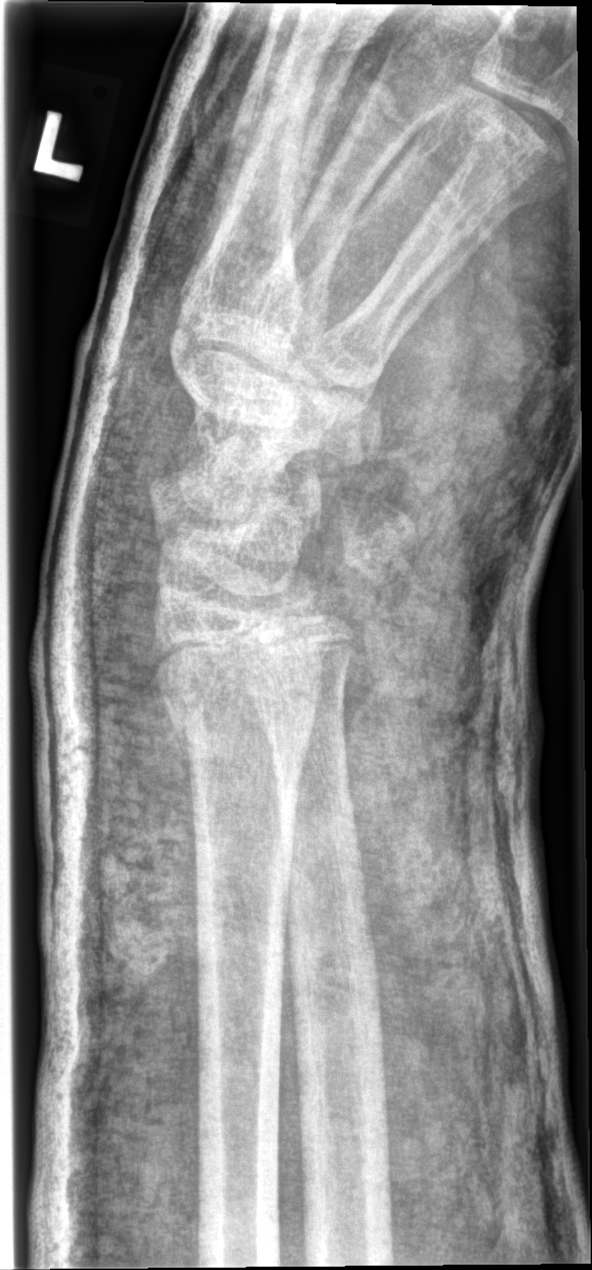 Left plain radiograph of the wrist, lateral, 15.3-year-old male:
{"ao": "23r-M/2.1", "fracture": "[x1=151, y1=650, x2=328, y2=769]"}